PA projection | left wrist X-ray | pediatric patient (female, age 10.9):

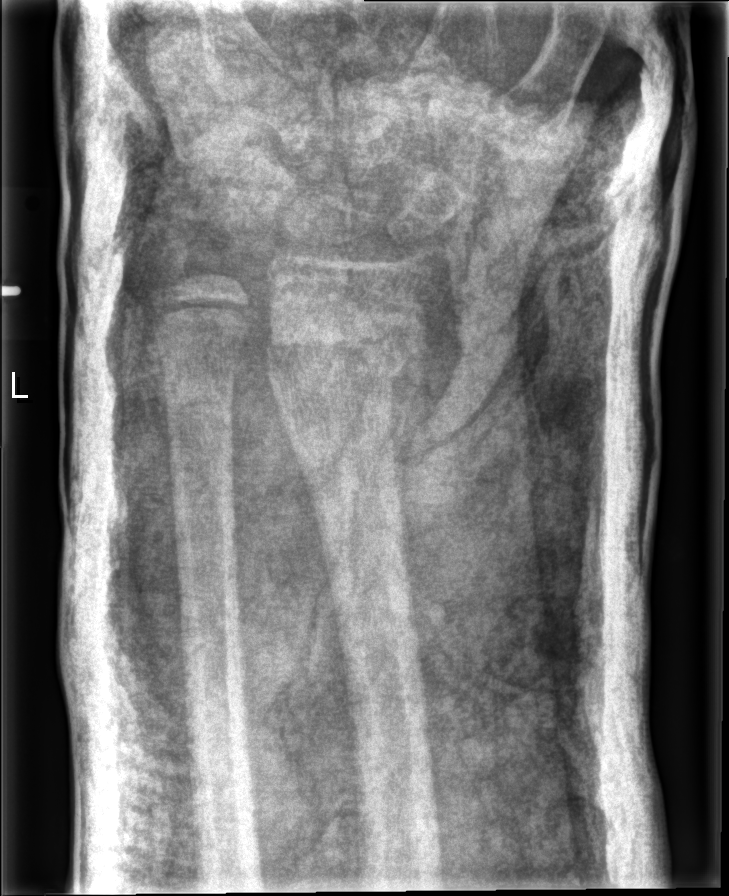
(pixel coordinates, top-left origin, xyxy)
Fx: 2 @ 254 303 423 411
  146 234 199 299